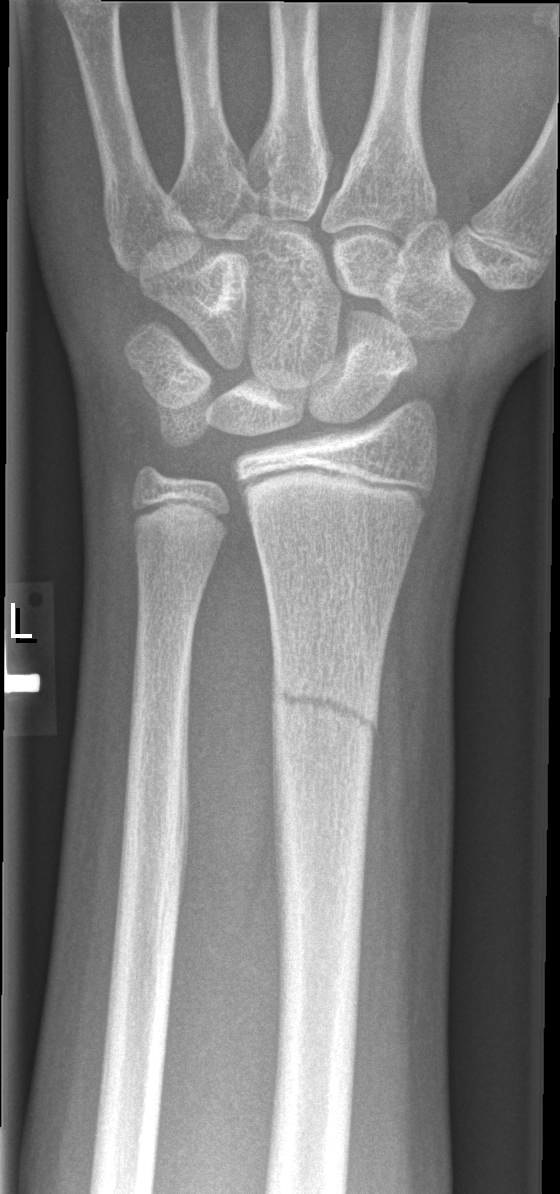 L pediatric wrist radiograph | PA/AP view | 14.9y M | image width 80.6 mm:
* Fx: <267,663>-<385,750>.